Frontal projection | right wrist X-ray | subsequent exam | image 114.3 mm wide.

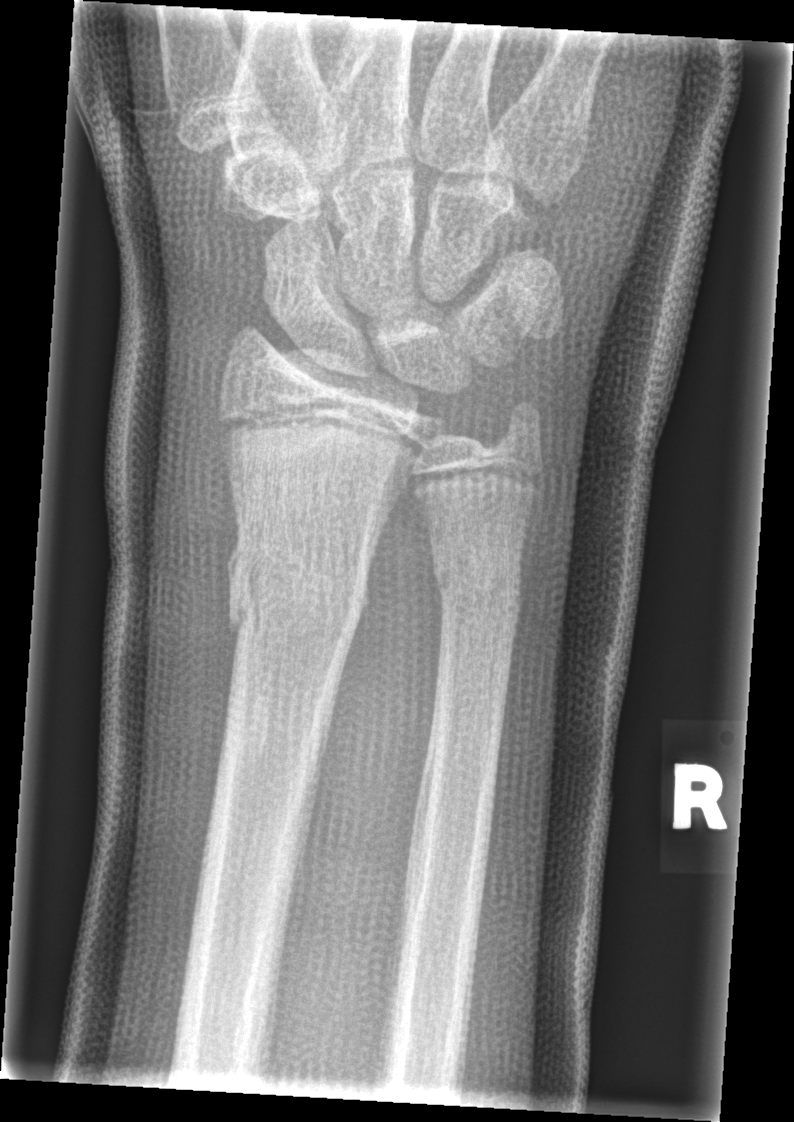
FINDINGS: (boxes as x1,y1,x2,y2 (top-left / bottom-right, pixel units)) Two fractures at 220,538,378,667; 423,554,526,627. Fracture classified AO/OTA 23-M/3.1.